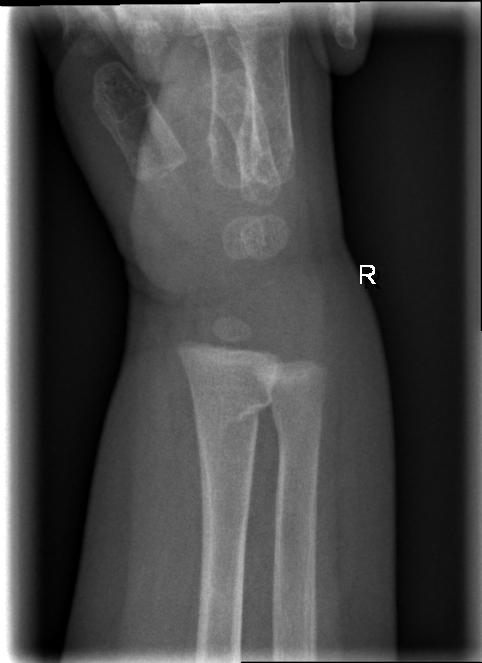
Oblique projection; Rt pediatric wrist radiograph; image width 69.4 mm
* Two fractures at <185,388>-<272,428>, <273,403>-<324,443>.
* AO/OTA classification: 23-M/2.1.